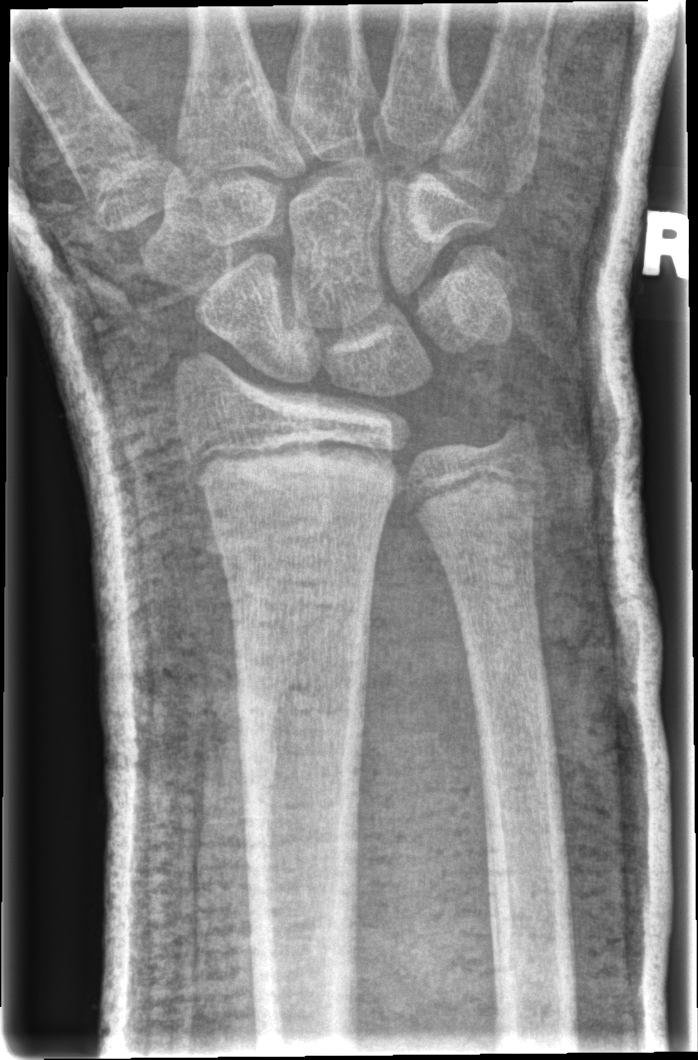 PA projection; right pediatric wrist radiograph; 14.1y M; imaged through cast
- Boxes as x1,y1,x2,y2 (top-left / bottom-right, pixel units).
- AO code 23r-E/2.1.
- Fracture: [179, 434, 407, 498].